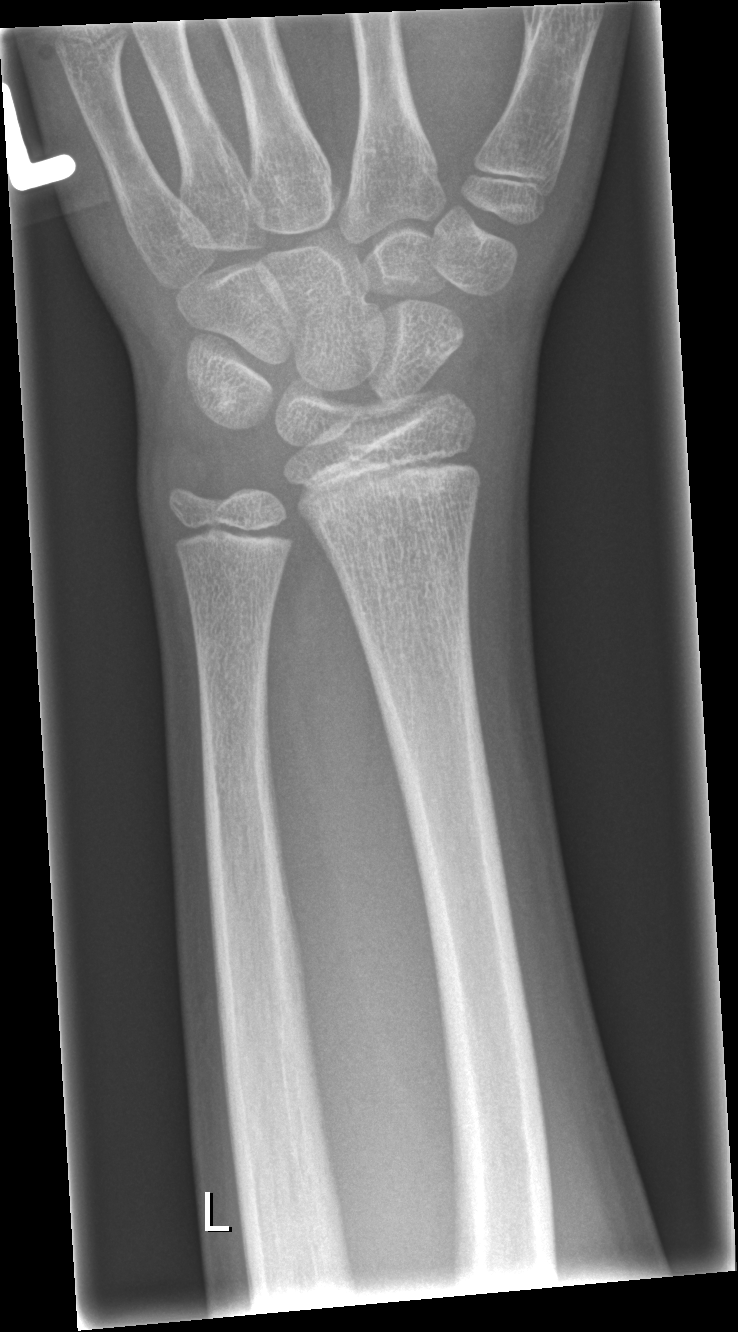

Left wrist plain film · AP · initial study · 738x1332
FINDINGS: (pixel coordinates, top-left origin, xyxy) Fx — [x1=326, y1=387, x2=481, y2=439].